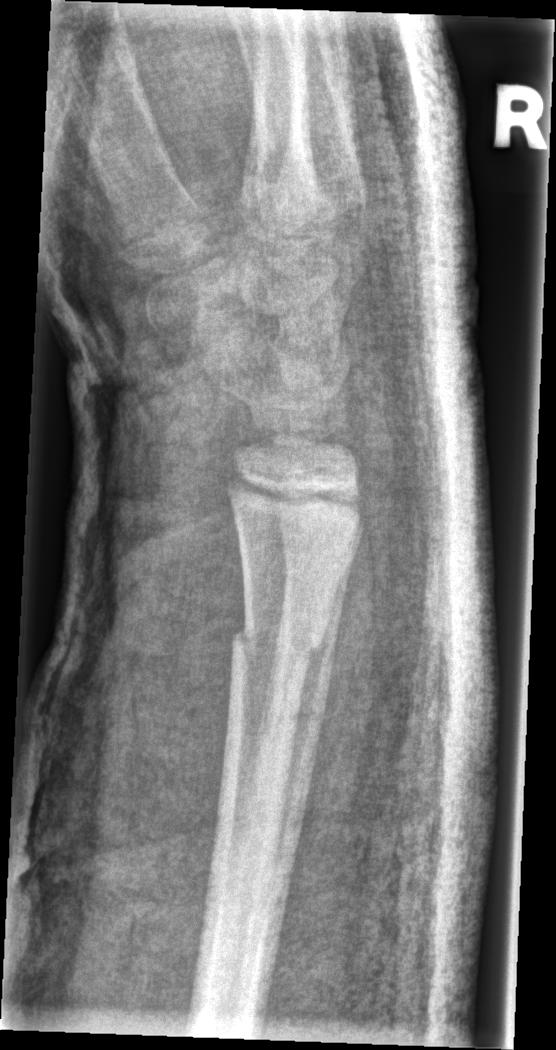

Lateral projection · right wrist pediatric wrist radiograph · cast present.
FINDINGS — Fracture identified at bbox(227, 611, 329, 675). Fracture classified AO/OTA 23r-M/3.1; 23u-M/2.1; 23u-E/7.